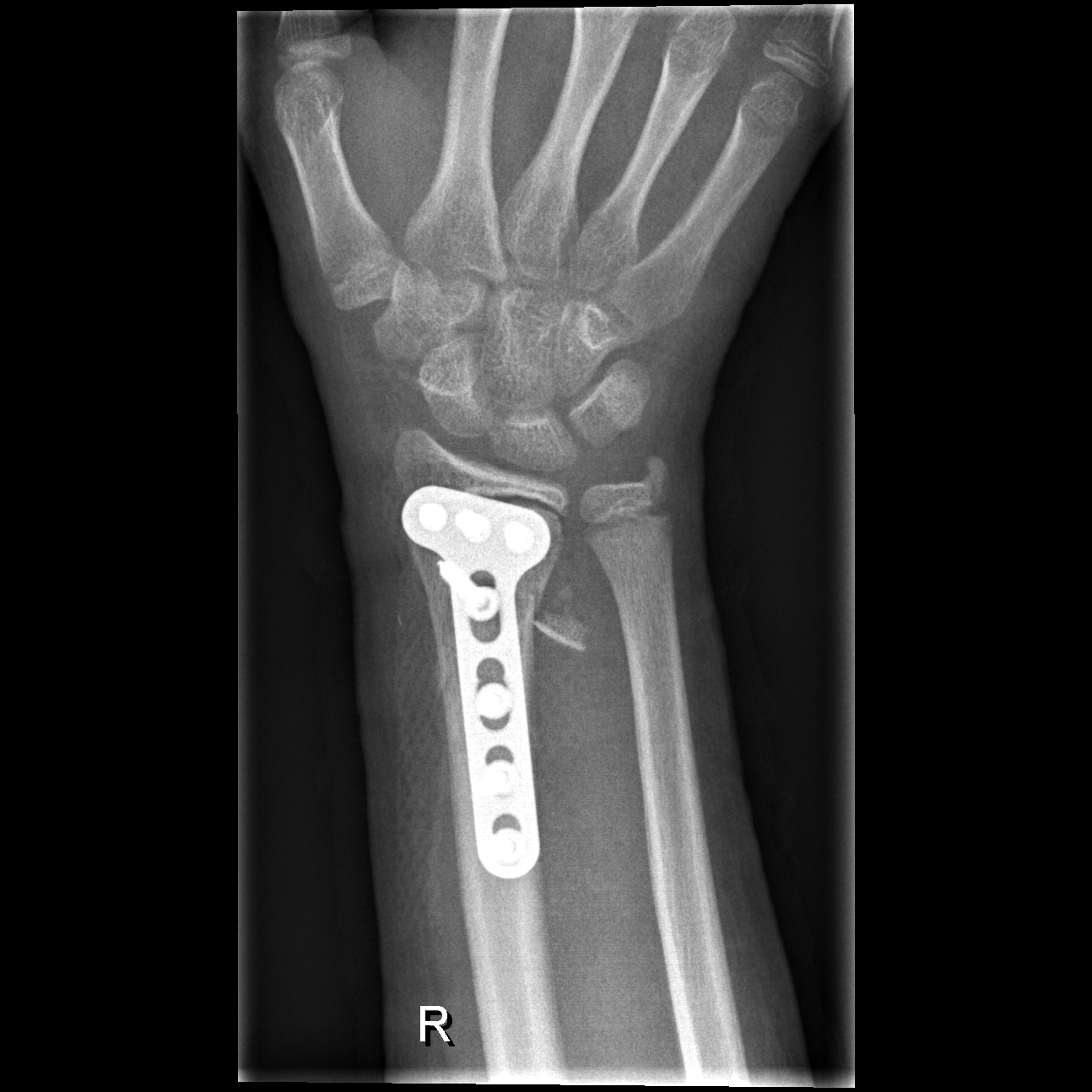
Right wrist plain film · posteroanterior · 14.2-year-old male · subsequent exam · acquired on Agfa.
Q: Fracture present?
A: Bone fracture identified at [x1=618, y1=446, x2=680, y2=510]
Q: Is there any metallic hardware?
A: Metallic hardware — [x1=395, y1=480, x2=554, y2=882]
Q: What is the AO/OTA classification?
A: Fracture classified AO/OTA 23r-M/3.1; 23u-E/7